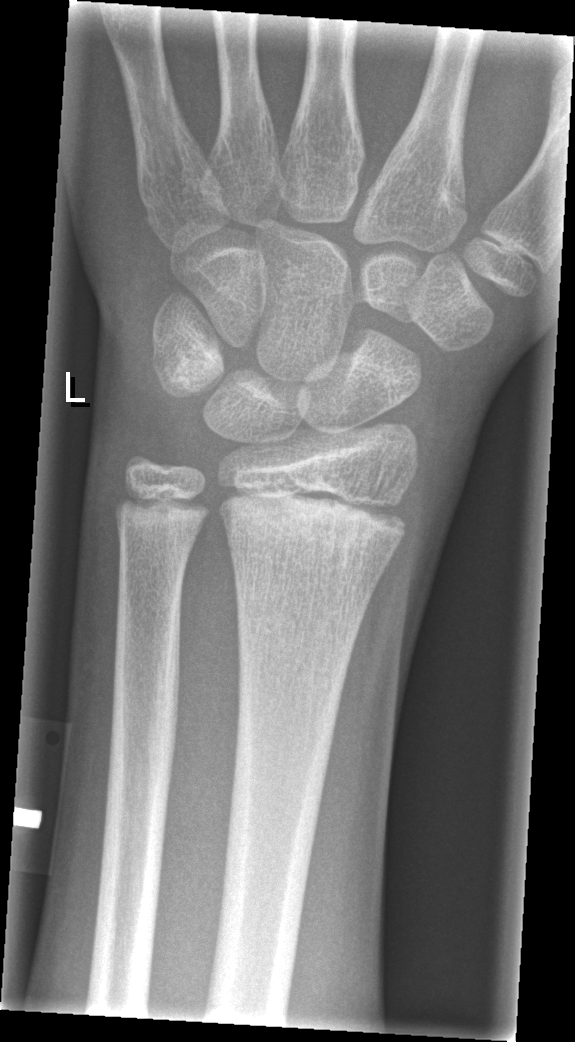
Left pediatric wrist radiograph | PA/AP view | image size 575x1042 —
No fracture labeled.